Lt pediatric wrist radiograph, lateral —
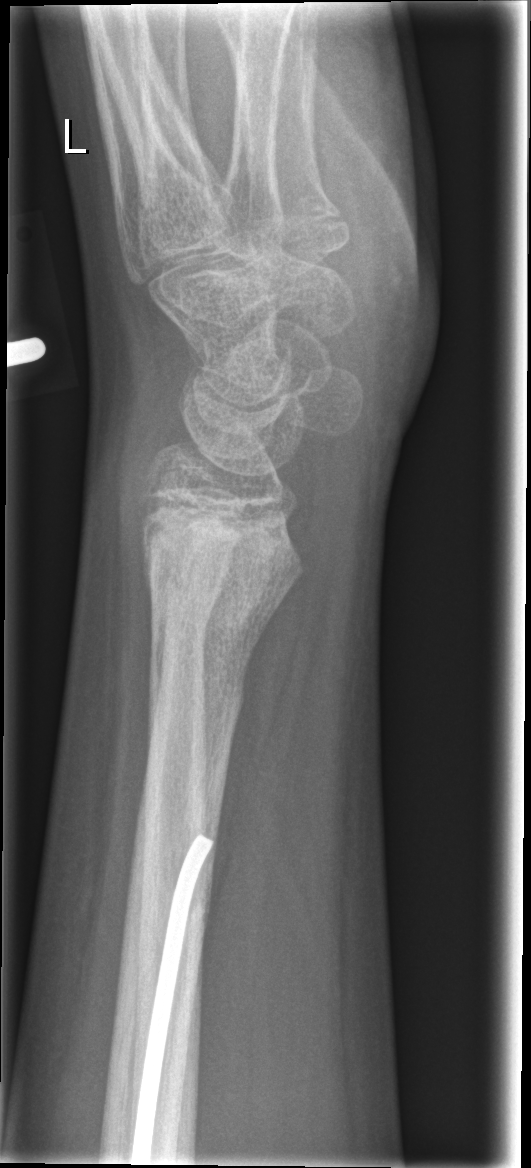

Fracture: 1 @ 136,488,307,644
AO code: 23r-E/2.1; 23u-M/2.1
Hardware: 127,829,218,1164